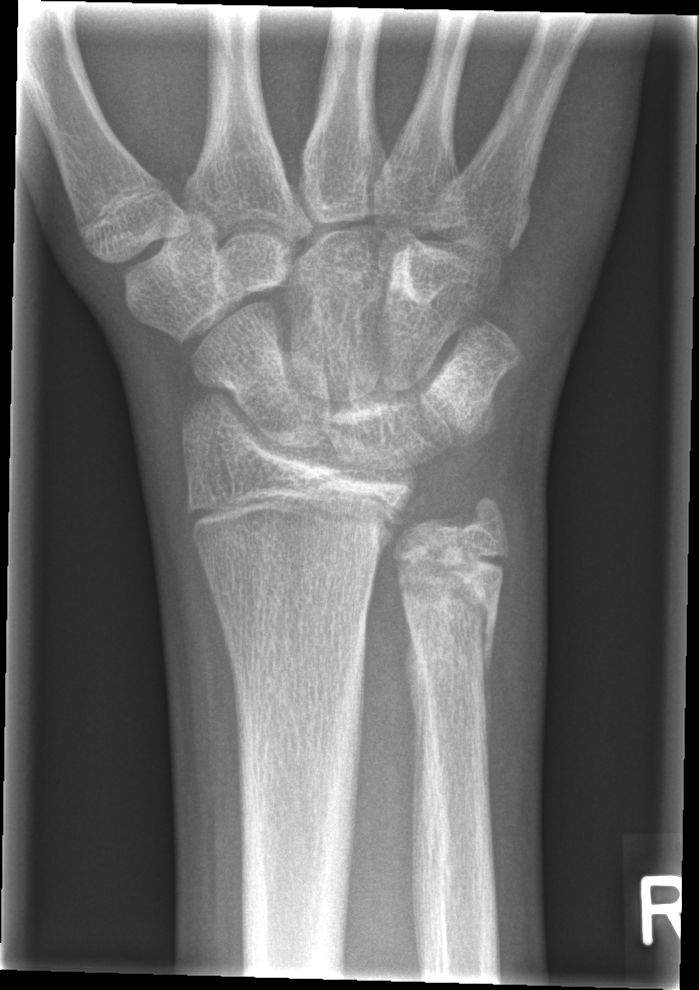

Posteroanterior projection | Rt wrist X-ray | image 100.7 mm wide —
Bone fracture: [x1=392, y1=543, x2=506, y2=670].
Periosteal thickening identified at [x1=402, y1=645, x2=421, y2=724].